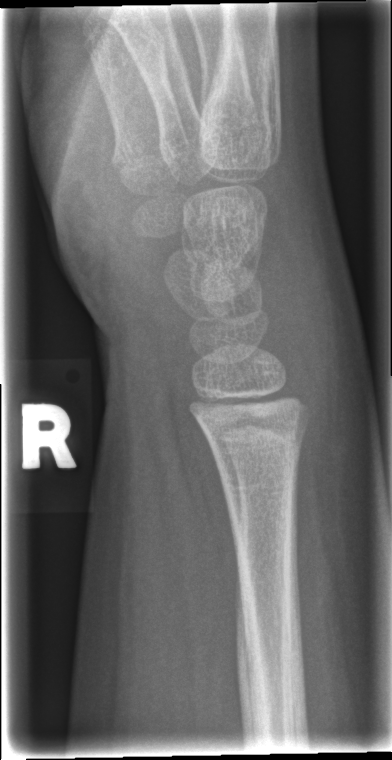

Lat projection | Rt plain radiograph of the wrist | index exam | image size 392x760 —
Q: Is there soft-tissue abnormality?
A: Soft-tissue swelling identified at <259,169>-<348,416>
Q: Is there a fracture?
A: Fracture: none labeled